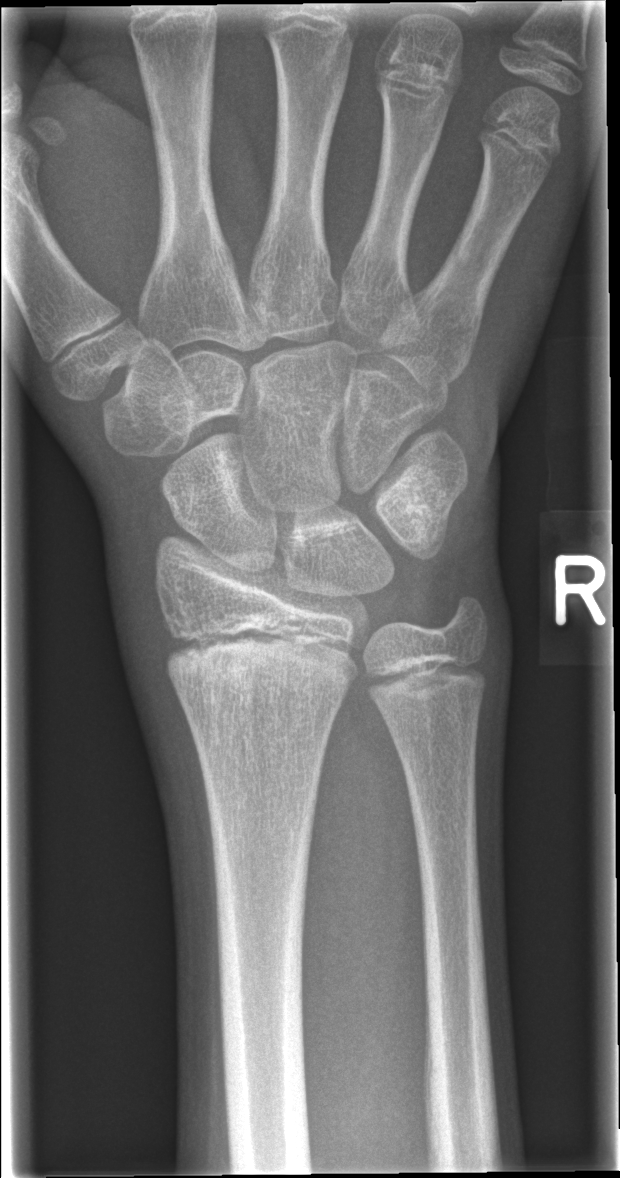
Posteroanterior, right wrist pediatric wrist radiograph, pediatric patient (boy, age 12.8), index exam.
FINDINGS: Fx: none.